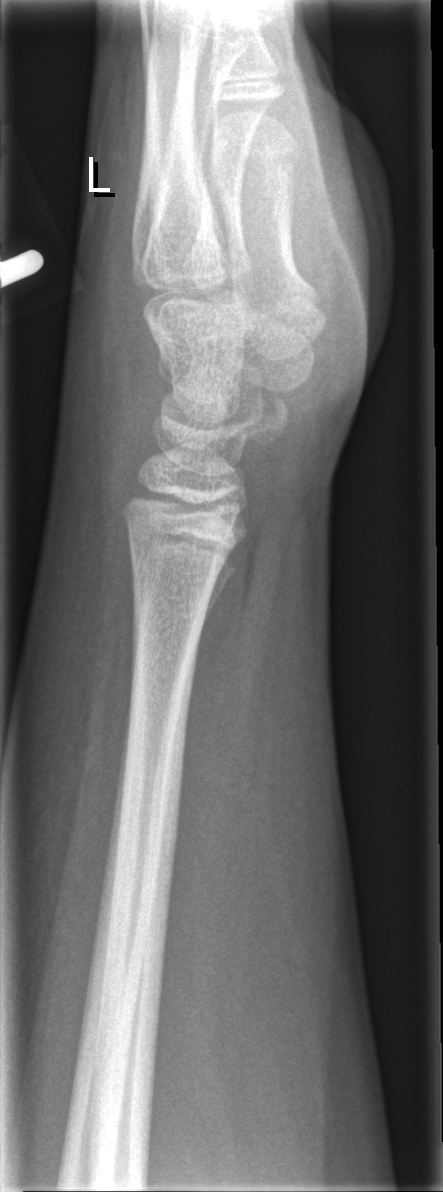
L wrist XR, lateral projection, initial study —
No fracture annotation.